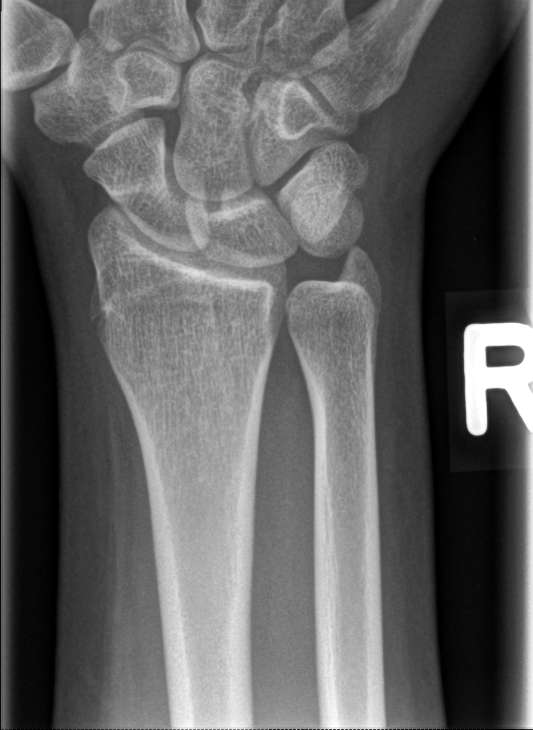

PA | right wrist plain film | female, 15.6 yo | presentation radiograph —
Q: Fracture present?
A: No fracture annotation